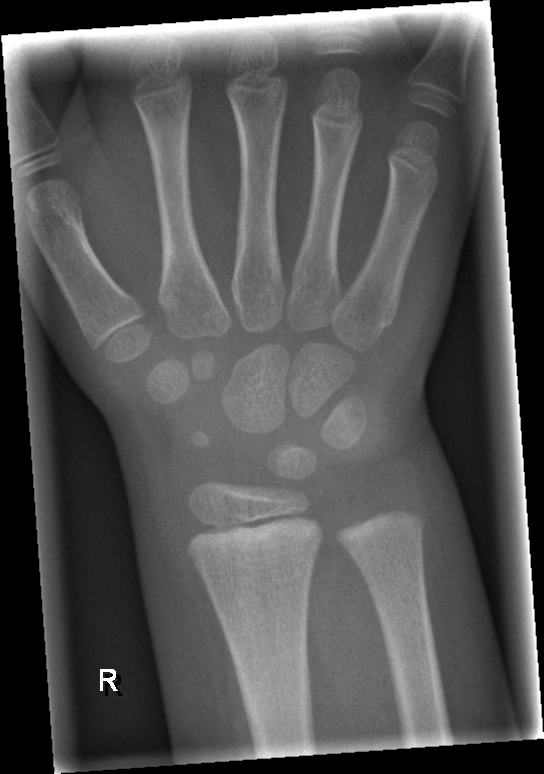

Right wrist XR · AP projection · 5.3y F · initial study · findings marked uncertain by the reading radiologist · 544x774
Fracture: none labeled.